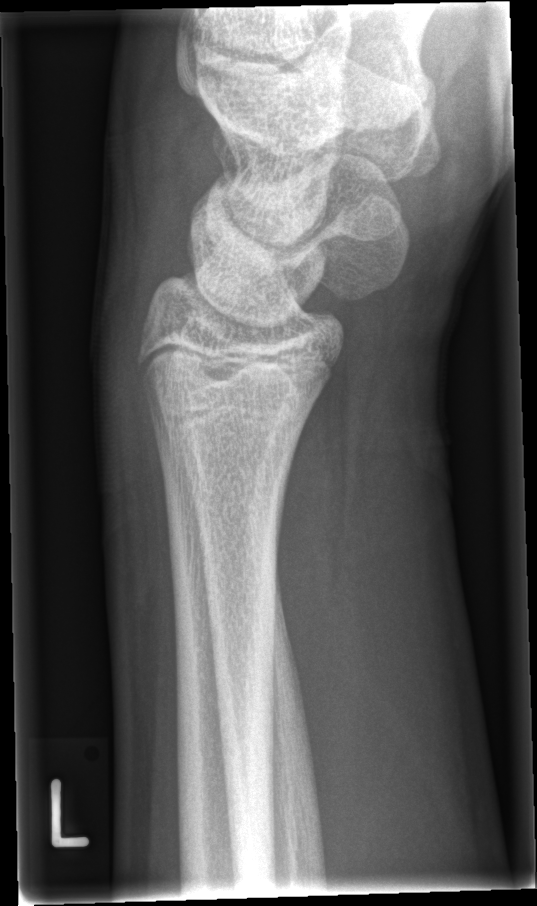 Lat view · left wrist X-ray · acquired on Siemens · 537 x 906 px:
No fracture annotation.